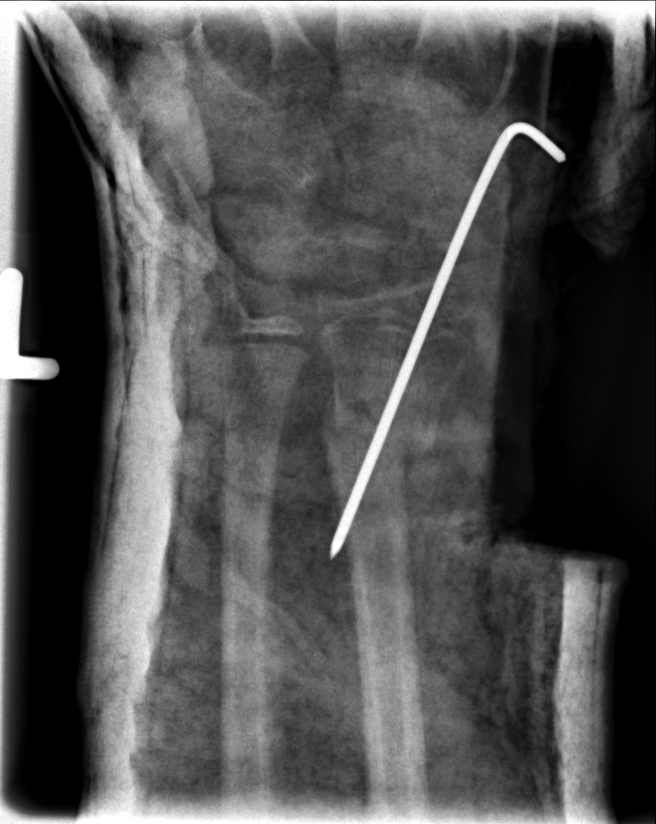

Left pediatric wrist radiograph · AP projection · age 8.9 y, female · cast present · acquired on Siemens —
(boxes as x1,y1,x2,y2 (top-left / bottom-right, pixel units))
Fx: [x1=314, y1=401, x2=438, y2=473] [x1=216, y1=500, x2=279, y2=561]
AO classification: 23r-M/3.1; 23u-M/2.1; 23u-E/7
Metallic implant: [x1=333, y1=117, x2=573, y2=564]